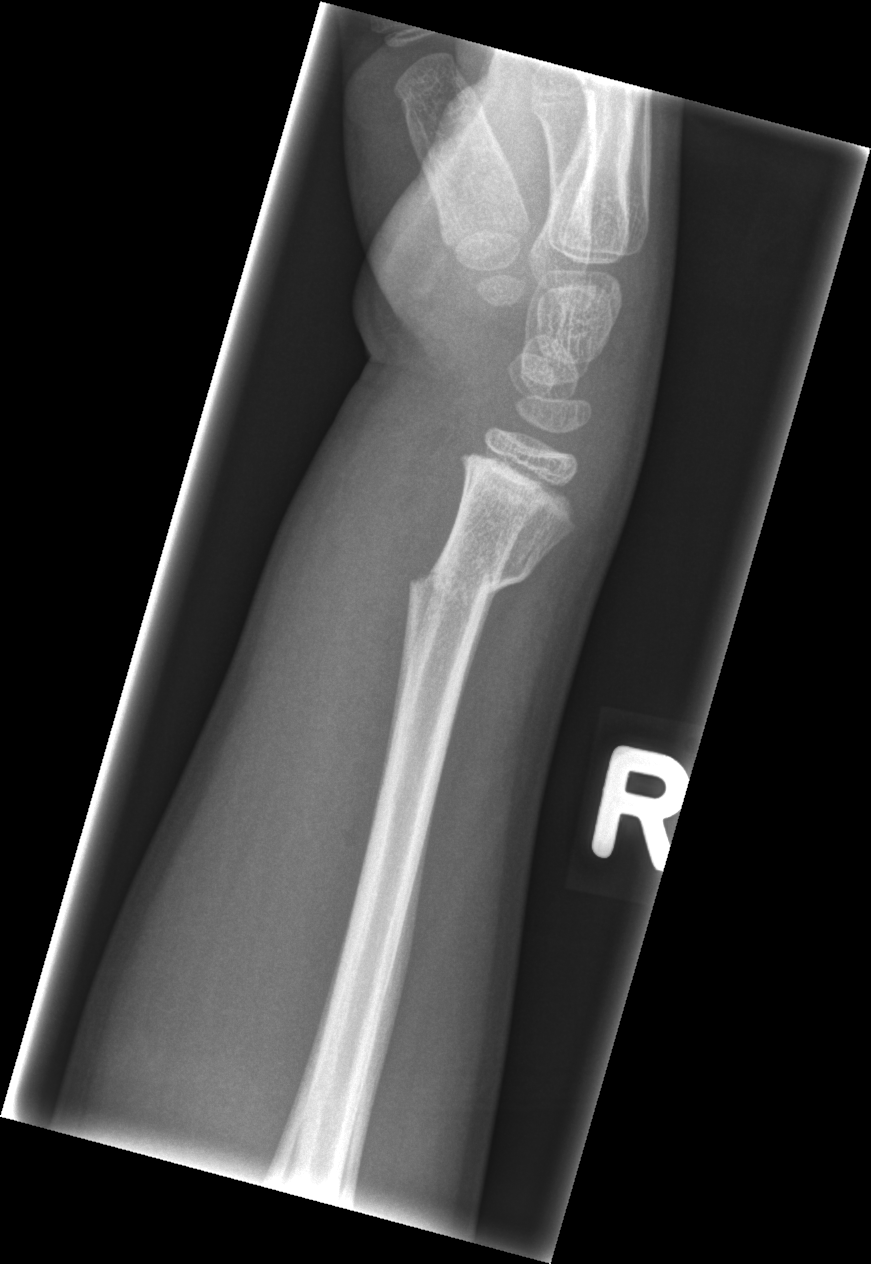
Right wrist X-ray · lateral projection · 7.2y M · Siemens:
(pixel coordinates, top-left origin, xyxy)
fracture: 1 @ (404, 549, 531, 613)
AO classification: 23r-M/3.1; 23u-M/2.1